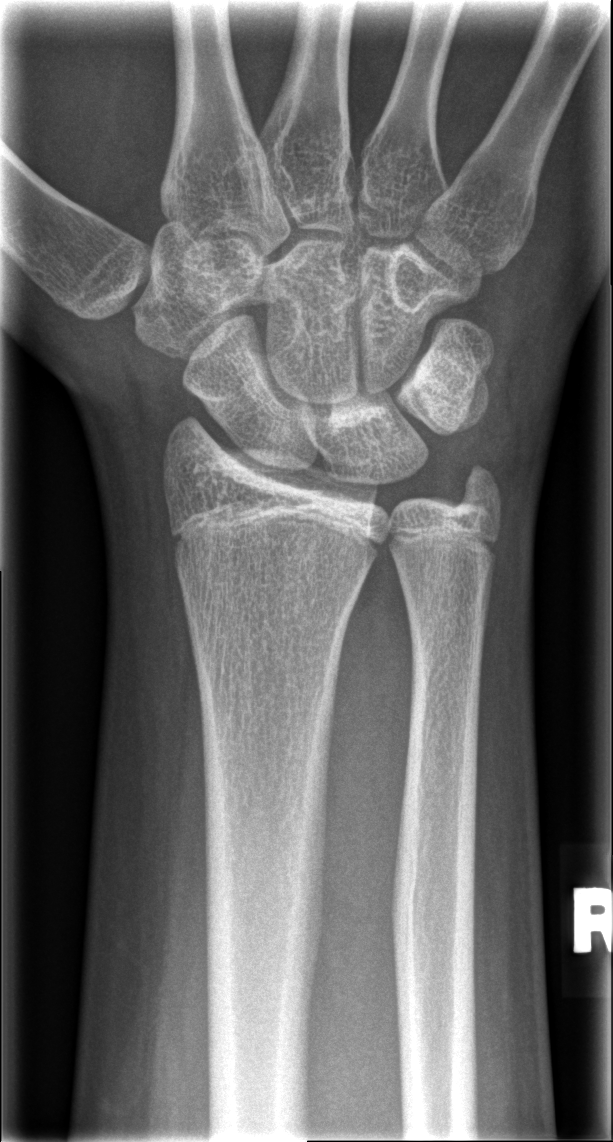
Posteroanterior, right wrist XR, boy, 17 yo —
Fx = none labeled